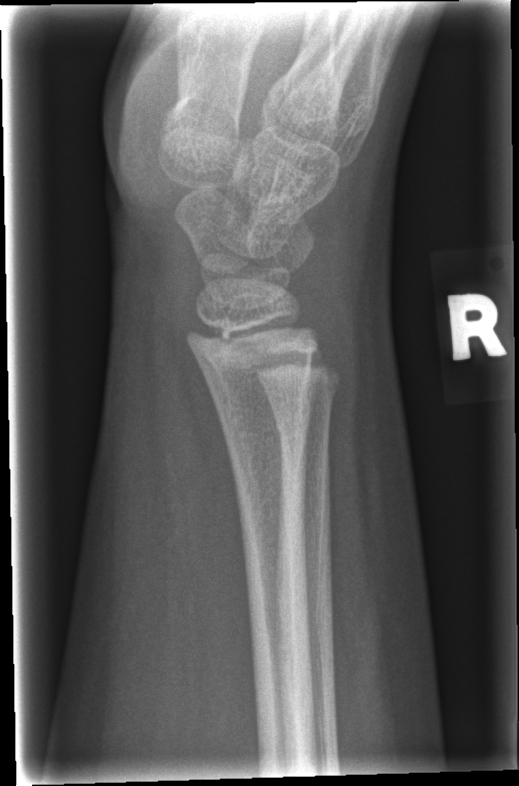

Lateral view, right wrist radiograph, age 8.5 y, female, index exam, 74.7 mm image width
No fracture labeled.